Posteroanterior view; left wrist XR; initial study; detector: Siemens; 79.6 mm image width: 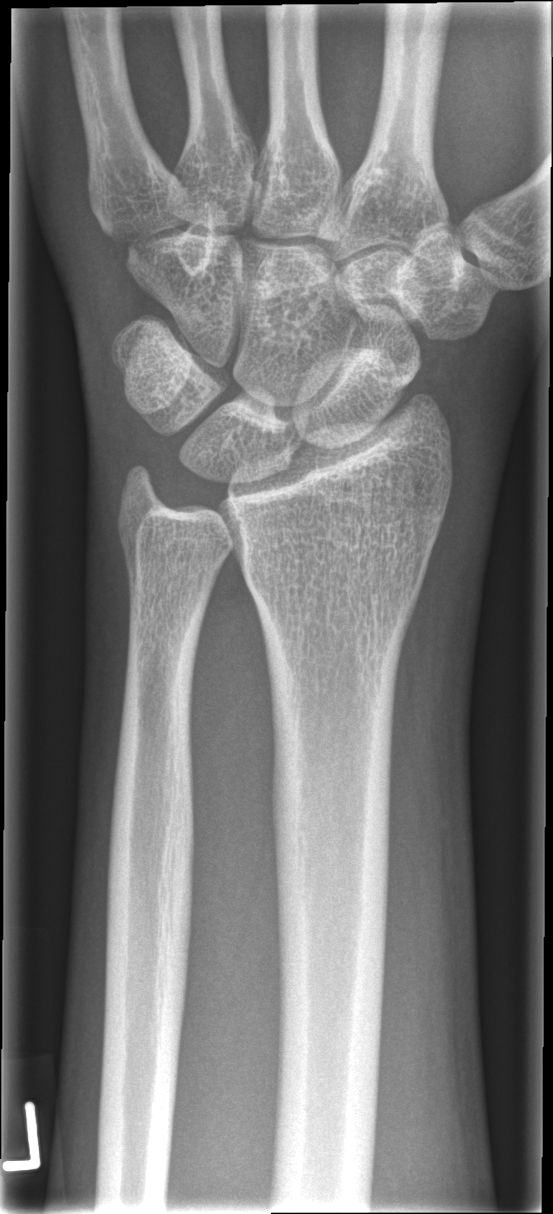
fracture: none labeled